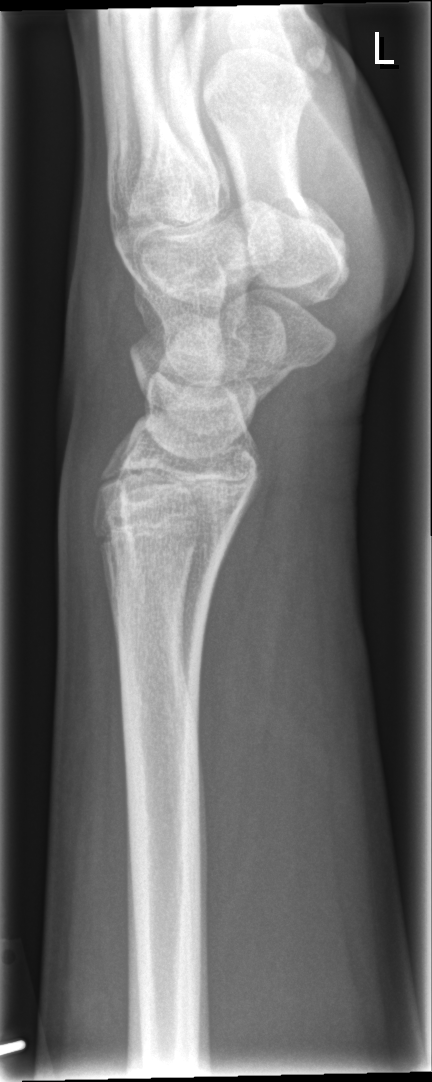

Lateral projection | left wrist plain film | female, 15.7 yo | Siemens —
{"fracture": "1 @ bbox(206, 330, 298, 380)"}